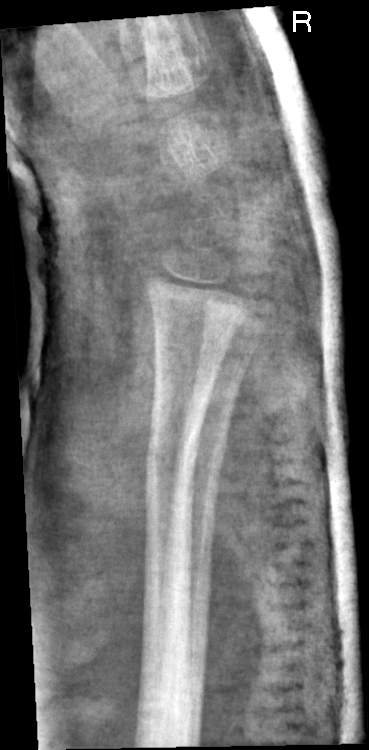

Lat · Rt plain radiograph of the wrist:
  # pixel coordinates, top-left origin, xyxy
  ao: 23-M/3.1
  fracture: 2 @ 144 424 204 483
  174 440 227 495